Right wrist XR · PA · index exam
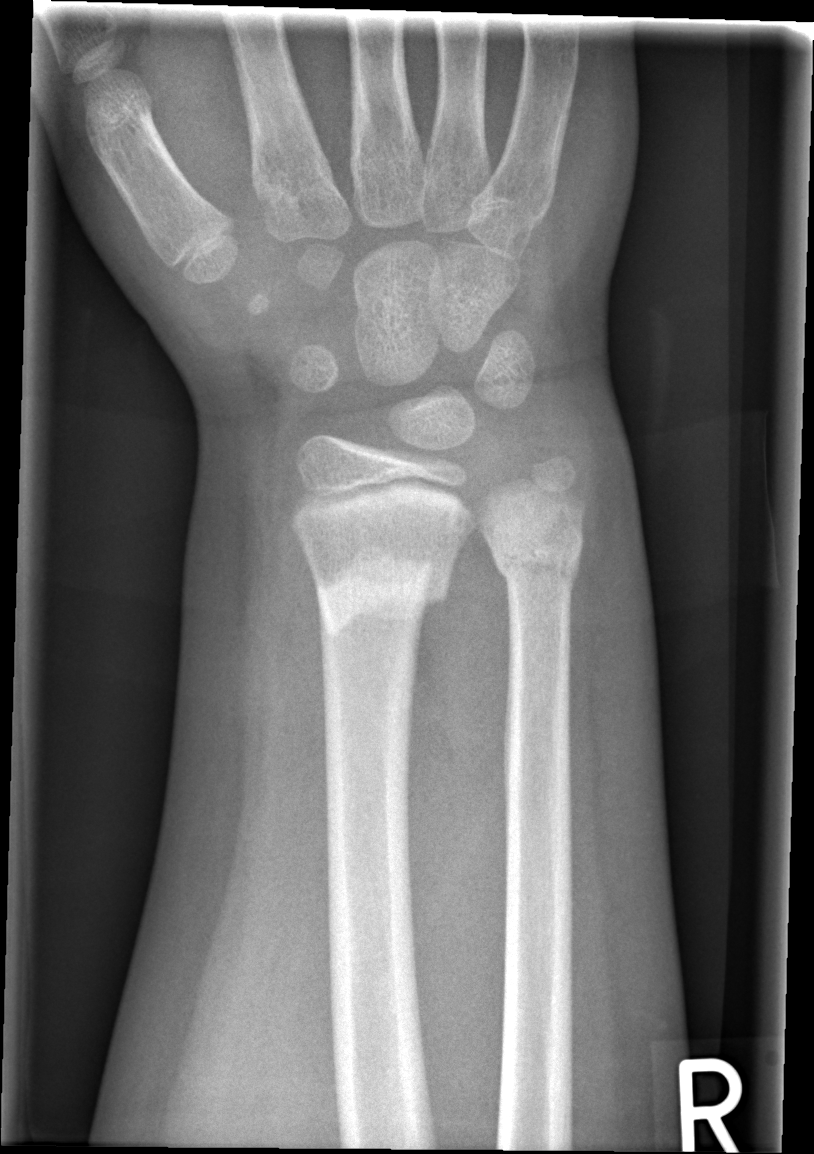

Pixel coordinates, top-left origin, xyxy.
Fracture identified at (311, 538, 455, 647), (489, 520, 586, 593).
AO/OTA classification: 23r-M/3.1; 23u-M/2.1.